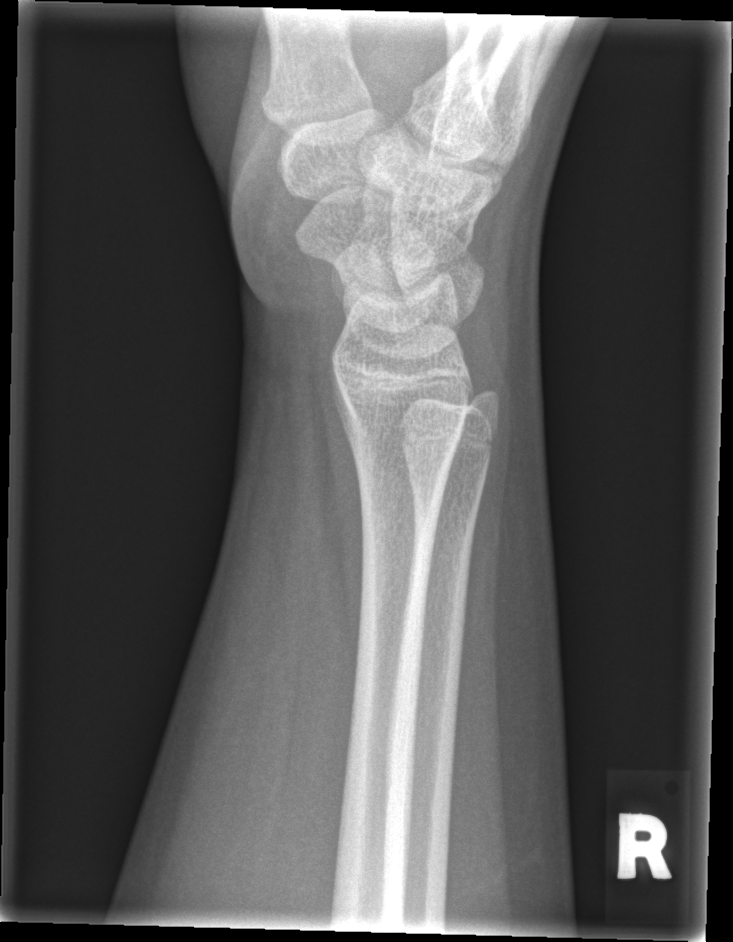
Rt wrist XR | lat | pediatric patient (girl, age 11.5) | initial study | Siemens.
{
  "fracture": "none labeled"
}